AP projection; right wrist XR; 12.8-year-old boy; follow-up study; 695 x 812 px —
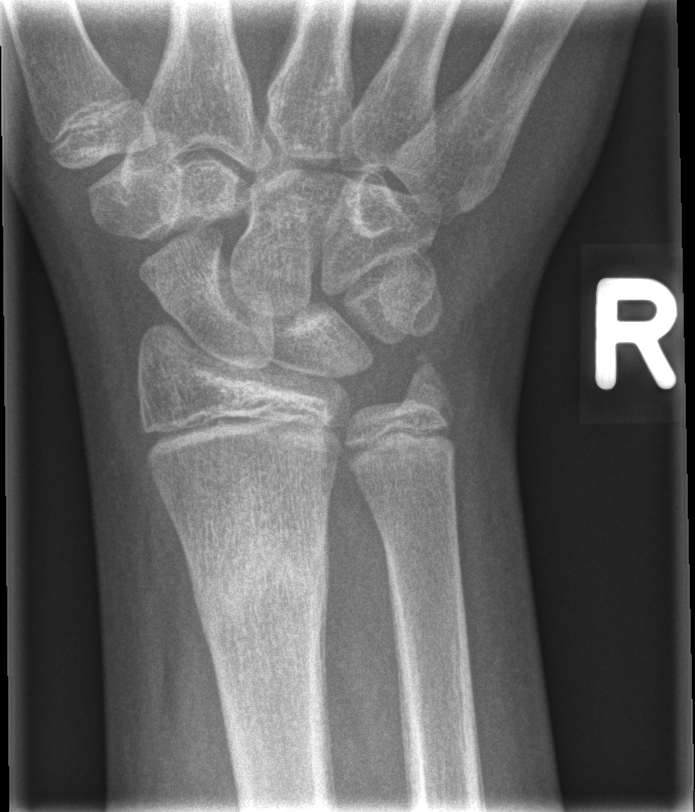

{"fracture": "[191, 522, 334, 658], [401, 350, 454, 411]", "ao": "23r-M/3.1; 23u-E/7", "periostealreaction": "[318, 509, 338, 807]"}